Lt wrist plain film | lat projection | female, 13.3 yo | acquired on Siemens: 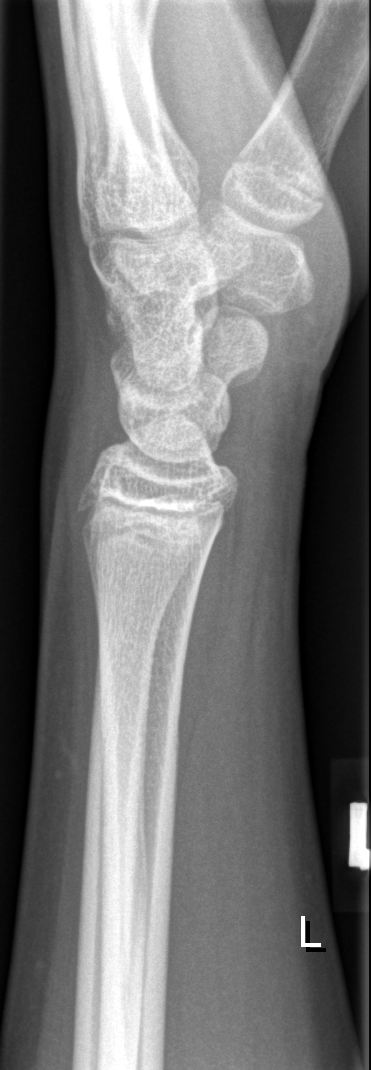

No fracture labeled.